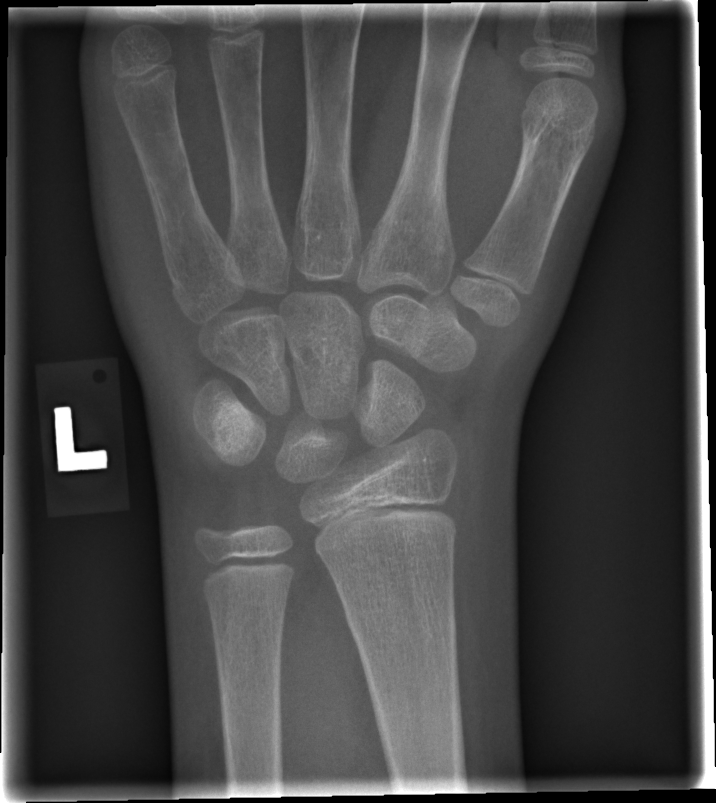
PA/AP projection · left wrist X-ray · age 10 y, girl:
AO/OTA classification: 23r-M/2.1.
Fx identified at (left=341, top=599, right=459, bottom=654).